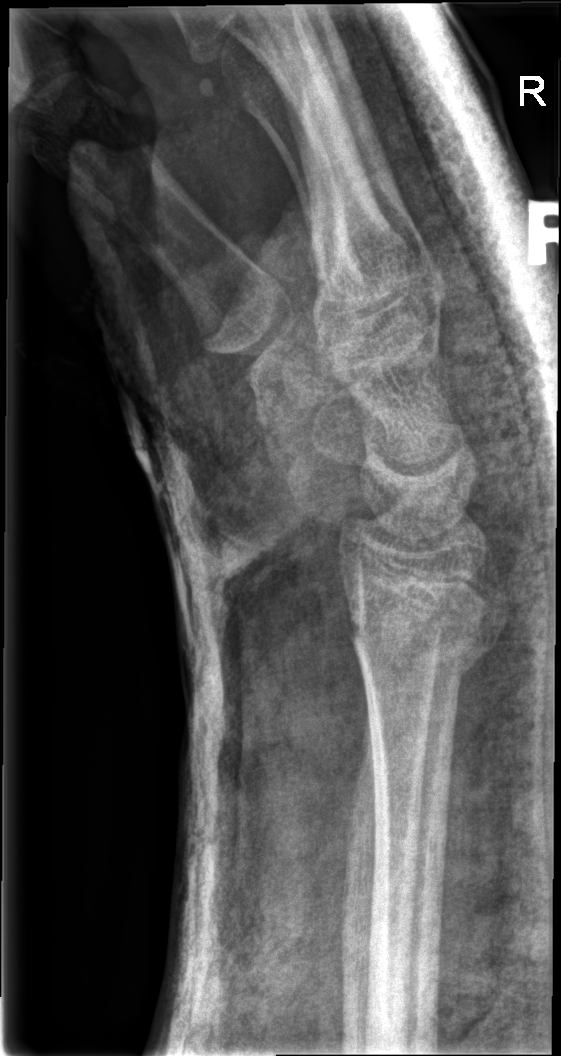
Right wrist radiograph, lat view, follow-up study, in cast
Fx = [339, 567, 513, 695]
AO code = 23r-M/3.1; 23u-E/7